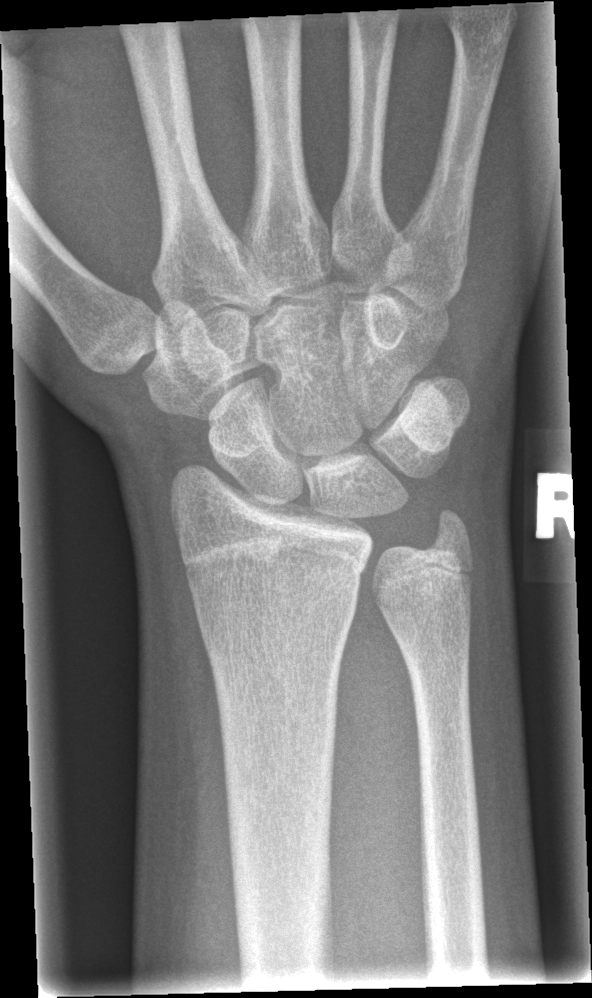
Posteroanterior, right wrist radiograph, female, 14.9 yo, index exam —
Fracture: none labeled.